Left wrist pediatric wrist radiograph · frontal · imaged through cast · Siemens — 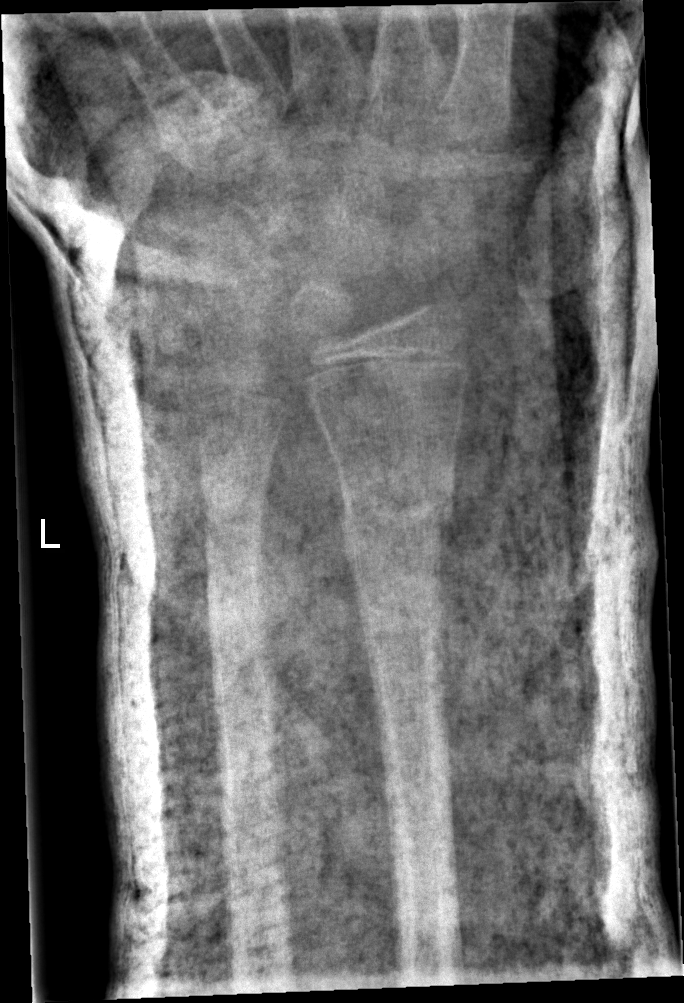
Pixel coordinates, top-left origin, xyxy.
AO code 23-M/3.1.
Fracture: <338,470>-<456,548>; <198,450>-<271,511>.